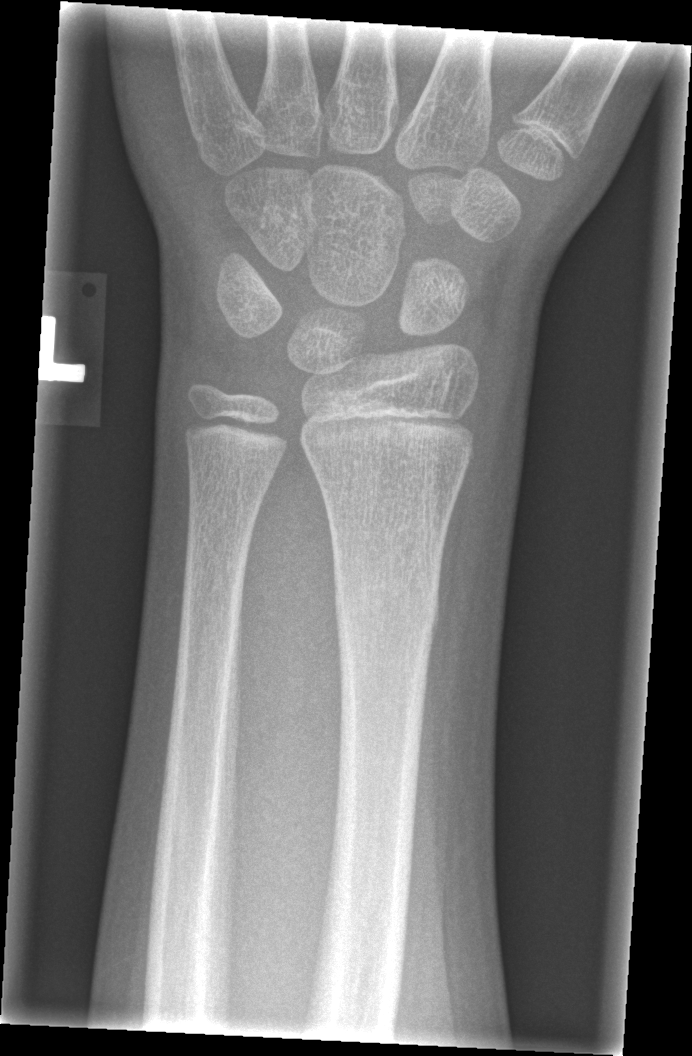 L pediatric wrist radiograph, frontal, acquired on Siemens, 692 x 1056 px
Fracture identified at [328, 563, 444, 651].